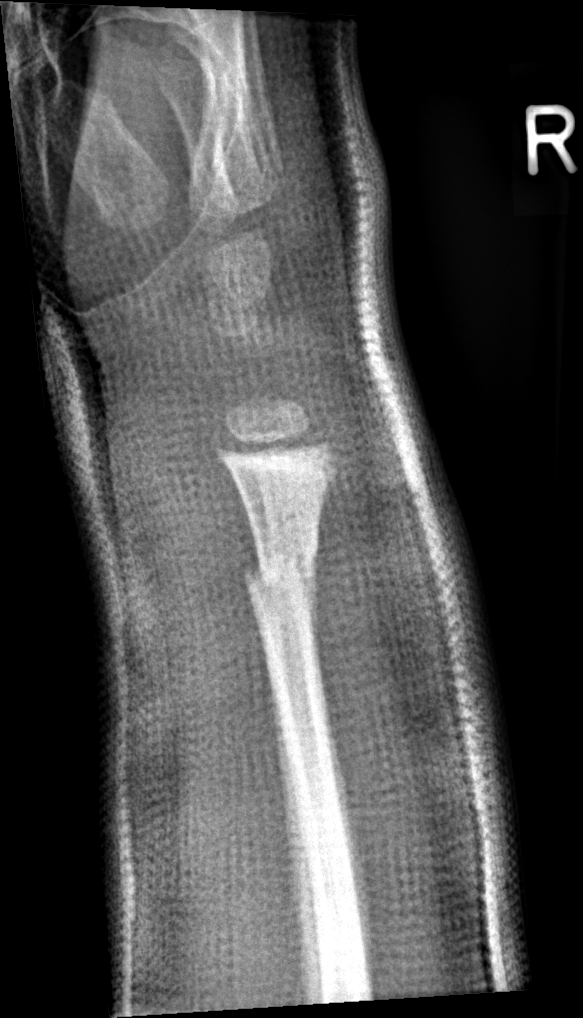
Lateral projection | Rt plain radiograph of the wrist | 4.3y M:
  # coordinates are [x1, y1, x2, y2] in image pixels
  fracture: [x1=240, y1=544, x2=319, y2=607]